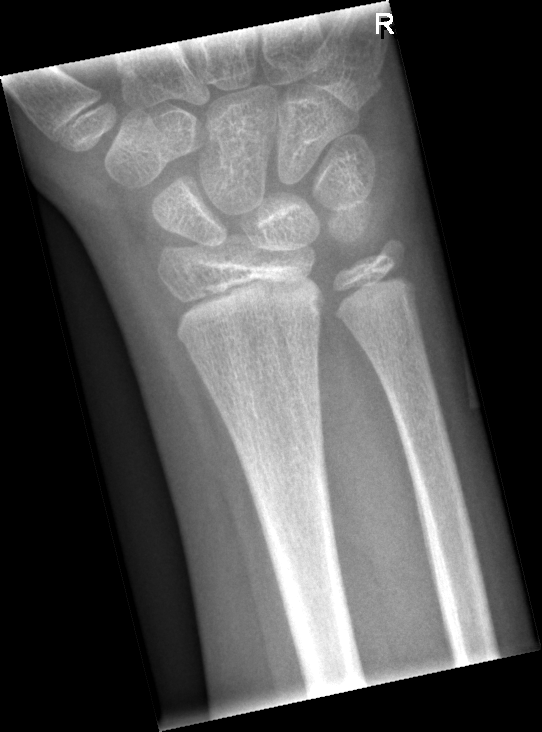 Rt plain radiograph of the wrist, frontal projection, image width 78.0 mm:
No fracture annotation.